Right wrist plain film, lat, initial study: 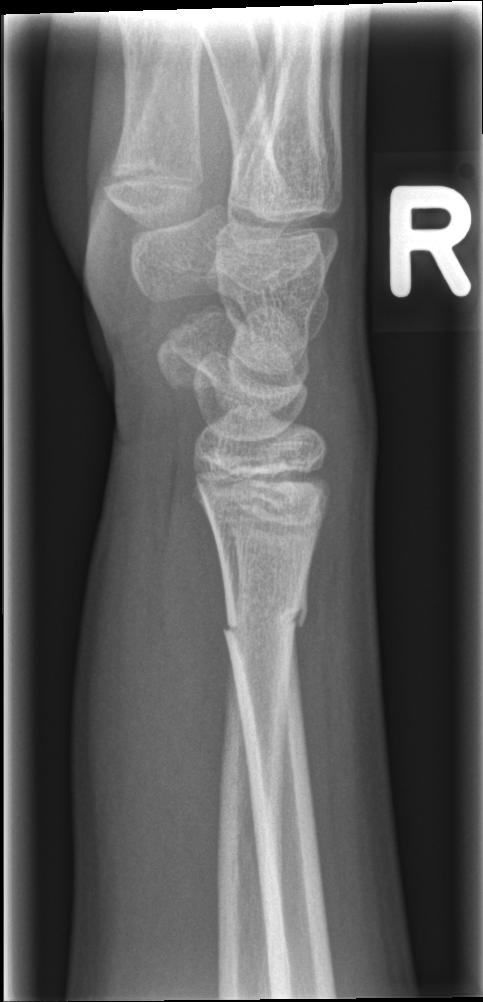

One positive pronator fat-pad sign at bbox(152, 427, 231, 815).
One Fx at bbox(218, 581, 311, 644).